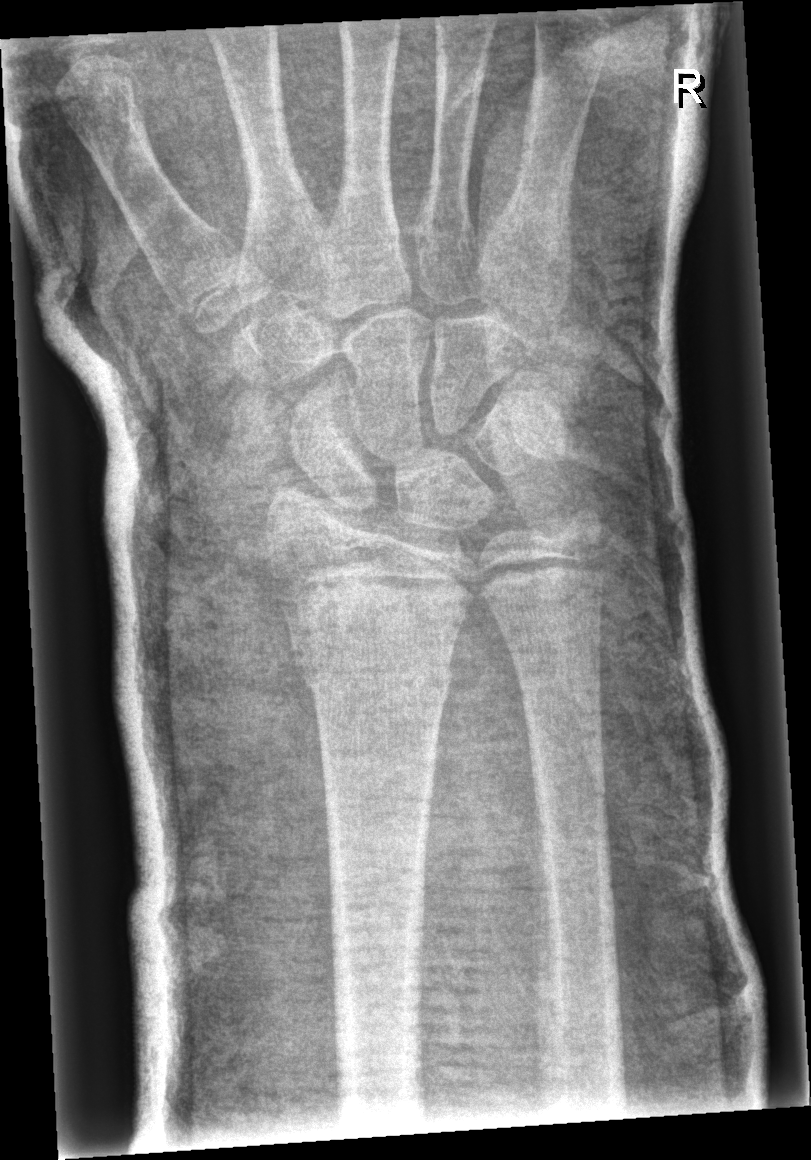
AP; right wrist pediatric wrist radiograph; image size 811x1160:
(pixel coordinates, top-left origin, xyxy)
Fx: 286,604,458,702
AO/OTA: 23r-M/3.1; 23u-M/2.1